Lat projection · left wrist X-ray · 13.8y M · cast in situ · image 91.7 mm wide.

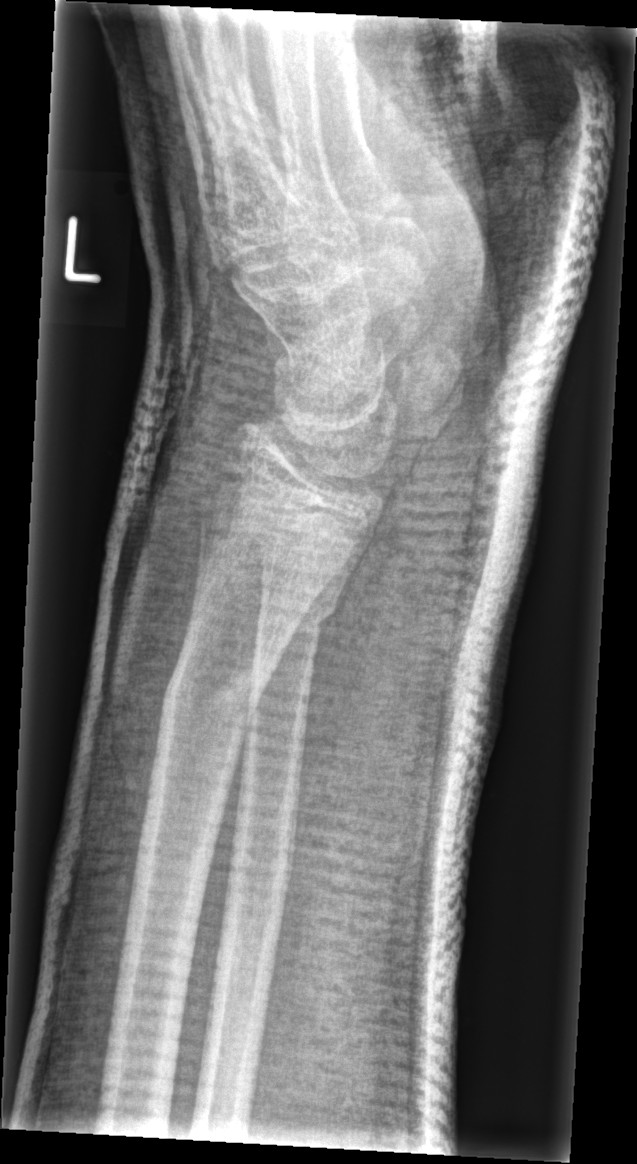

Fracture classified AO/OTA 23-M/2.1.
Fracture identified at 155,643,284,722
  250,596,345,649.